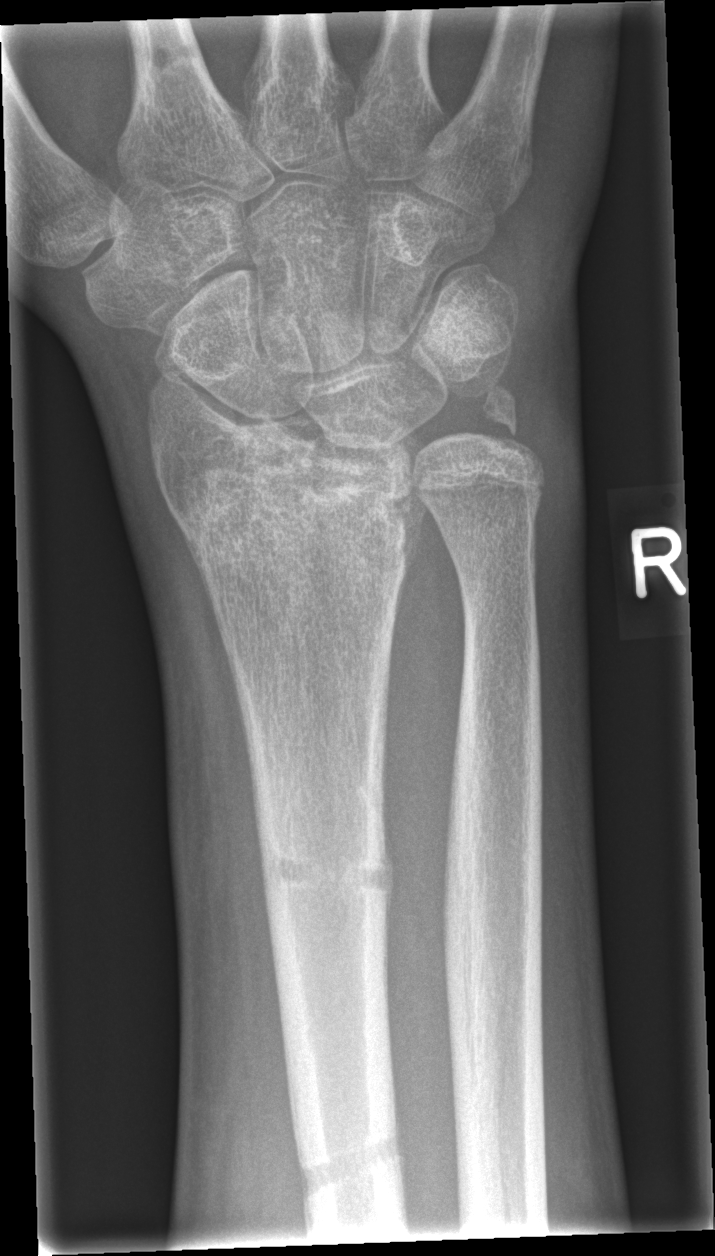 Rt wrist X-ray · PA · boy, 15.6 yo · image 103.0 mm wide.
Q: Any bone anomaly?
A: Two bone anomalies at <295,1118>-<414,1207>; <255,833>-<400,899>
Q: What is the AO/OTA classification?
A: Fracture classified AO/OTA 23r-E/4.2; 23u-E/7
Q: Locate any fractures.
A: Fx: <163,450>-<430,586>, <480,379>-<548,471>